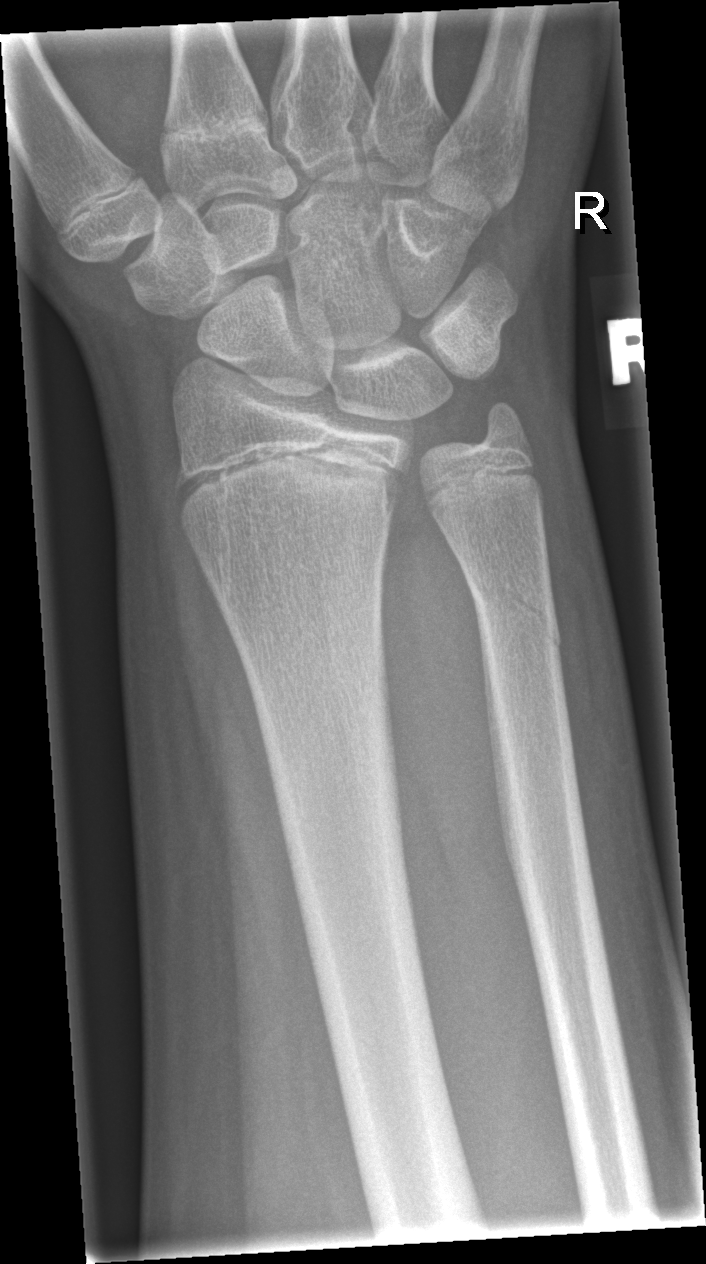
AP projection; right wrist pediatric wrist radiograph; 15.1-year-old male; 101.7 mm image width
Q: Any fracture seen?
A: Bone fracture: [x1=171, y1=436, x2=411, y2=535] [x1=464, y1=556, x2=565, y2=660]
Q: What is the AO/OTA classification?
A: Fracture classified AO/OTA 23r-E/2.1; 23u-M/3.1